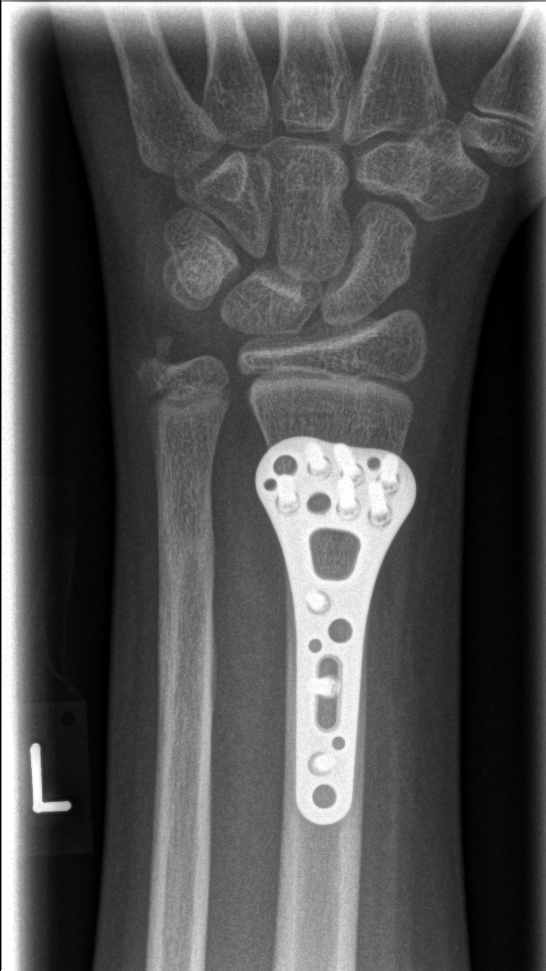

Frontal projection · left wrist X-ray · 546 by 971 pixels:
FINDINGS: (coordinates are [x1, y1, x2, y2] in image pixels) AO/OTA classification: 23-M/3.1; 23u-E/7. Fx identified at (left=156, top=515, right=218, bottom=581), (left=129, top=329, right=188, bottom=396). Reduced bone mineral density. One metallic implant at (left=253, top=434, right=420, bottom=828).